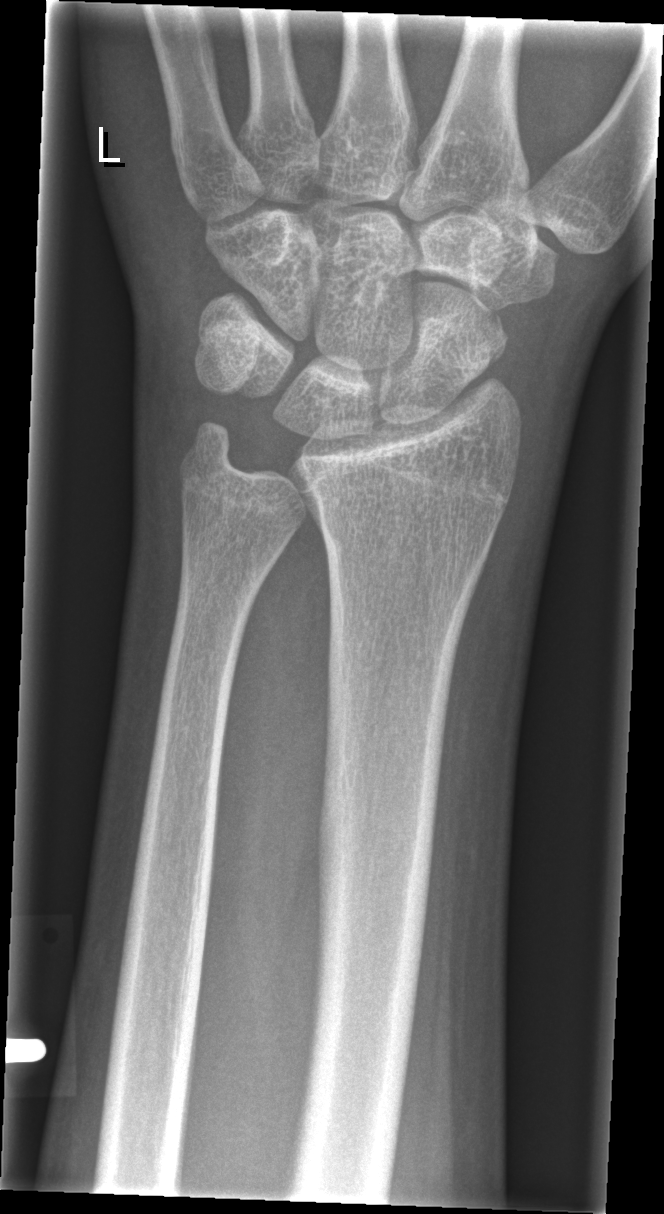

Frontal projection · left plain radiograph of the wrist · 16.5y M · presentation radiograph:
One Fx at 458 298 512 374.